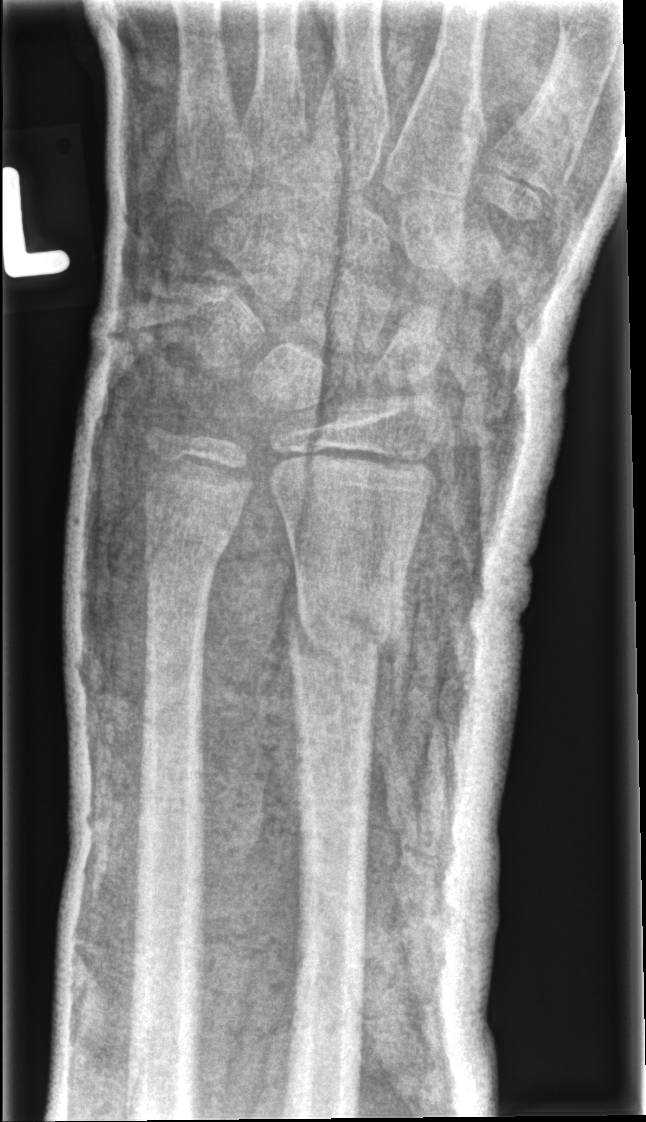

PA/AP projection · Lt wrist plain film · pediatric patient (male, age 11.3) · in cast · image 93.0 mm wide:
Boxes as x1,y1,x2,y2 (top-left / bottom-right, pixel units).
Fracture identified at 282 581 405 697 | 141 522 234 597.